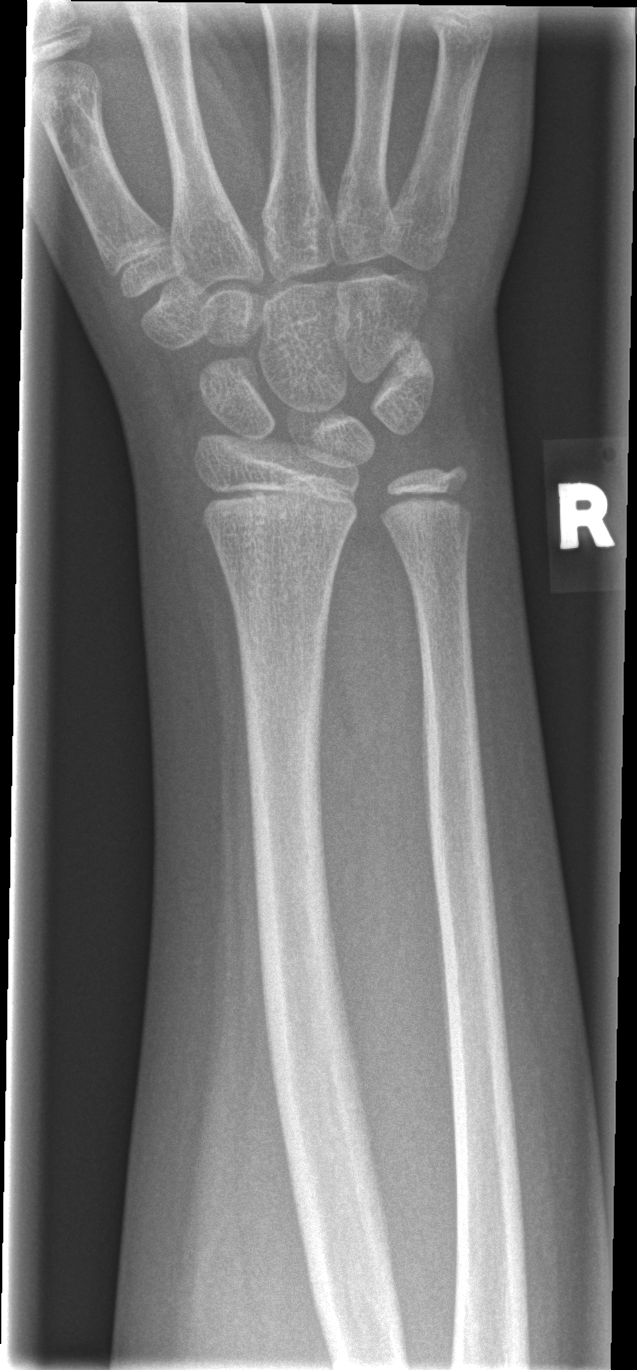 Frontal; R plain radiograph of the wrist; age 9.7 y, girl —
Q: Is there a fracture?
A: Fx: none